PA; left wrist X-ray; 3.6-year-old male; presentation radiograph; 68.8 mm image width —

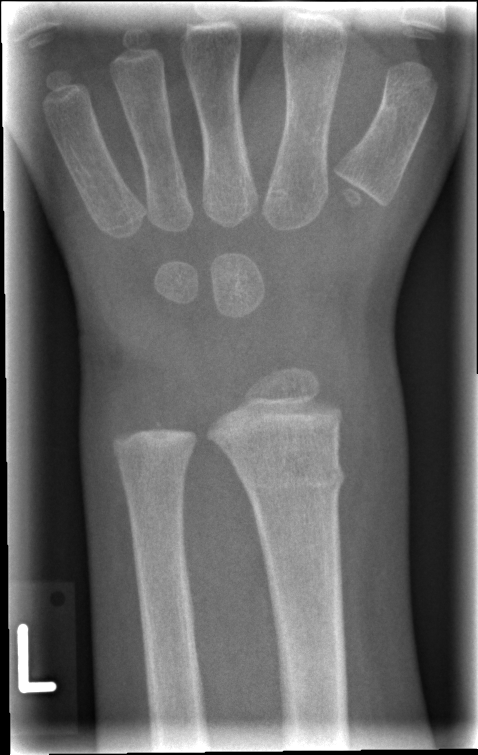
• Boxes as x1,y1,x2,y2 (top-left / bottom-right, pixel units).
• Fx identified at bbox(237, 457, 350, 505).